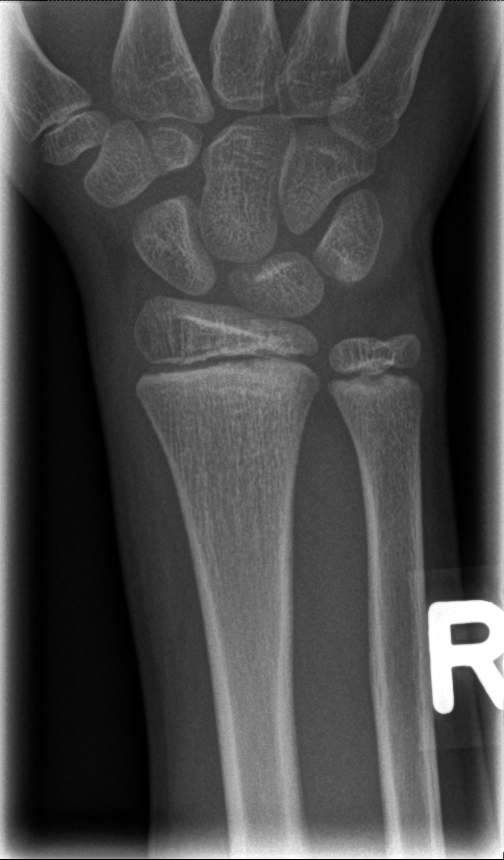

PA/AP projection | R wrist plain film | pediatric patient (boy, age 10.5) | presentation radiograph | 504 x 860 px:
Fx: present but not clearly seen in this view
AO code: 23r-M/2.1